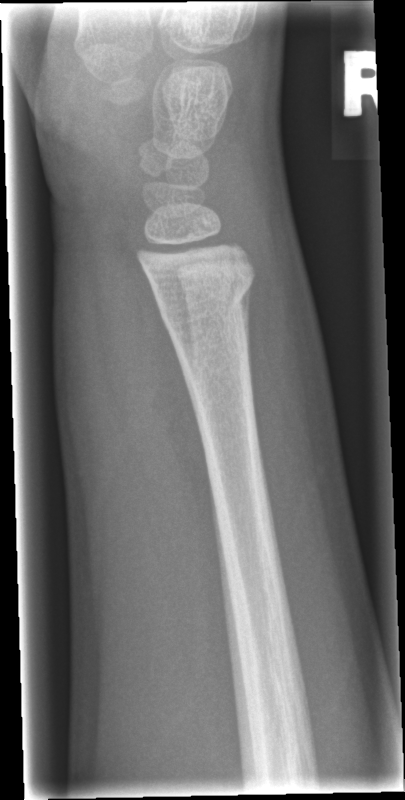 Lat projection | right wrist X-ray | age 6.8 y, male.
- Bone fracture: (left=159, top=247, right=257, bottom=333).
- Positive pronator fat-pad sign: (left=92, top=191, right=215, bottom=516).